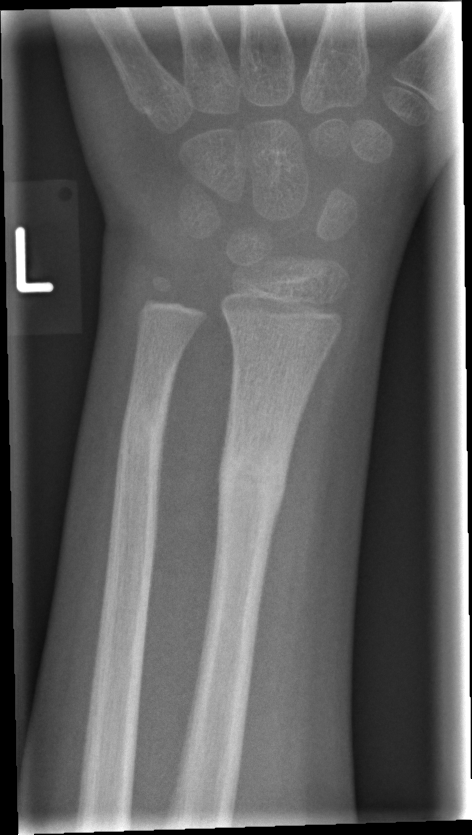 Left plain radiograph of the wrist | PA projection | 5.9y F —
Bounding boxes in image-pixel xyxy.
Osteopenic.
Bone fracture: 212,435,291,523
  114,405,172,465.